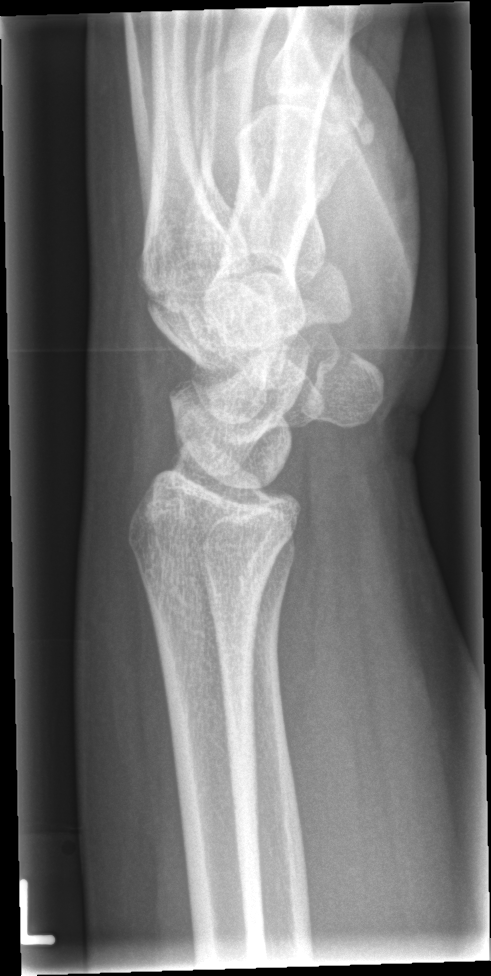

Left wrist X-ray | lat view | presentation radiograph | 491 by 976 pixels —
Bone fracture: none labeled